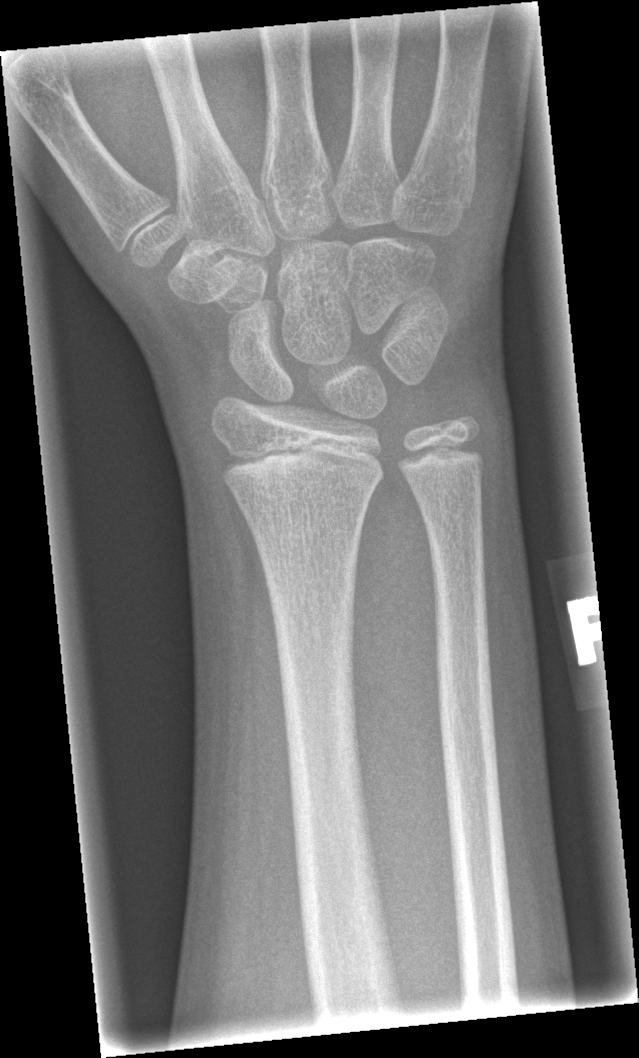

Frontal projection, Rt wrist X-ray.
Fracture: none labeled